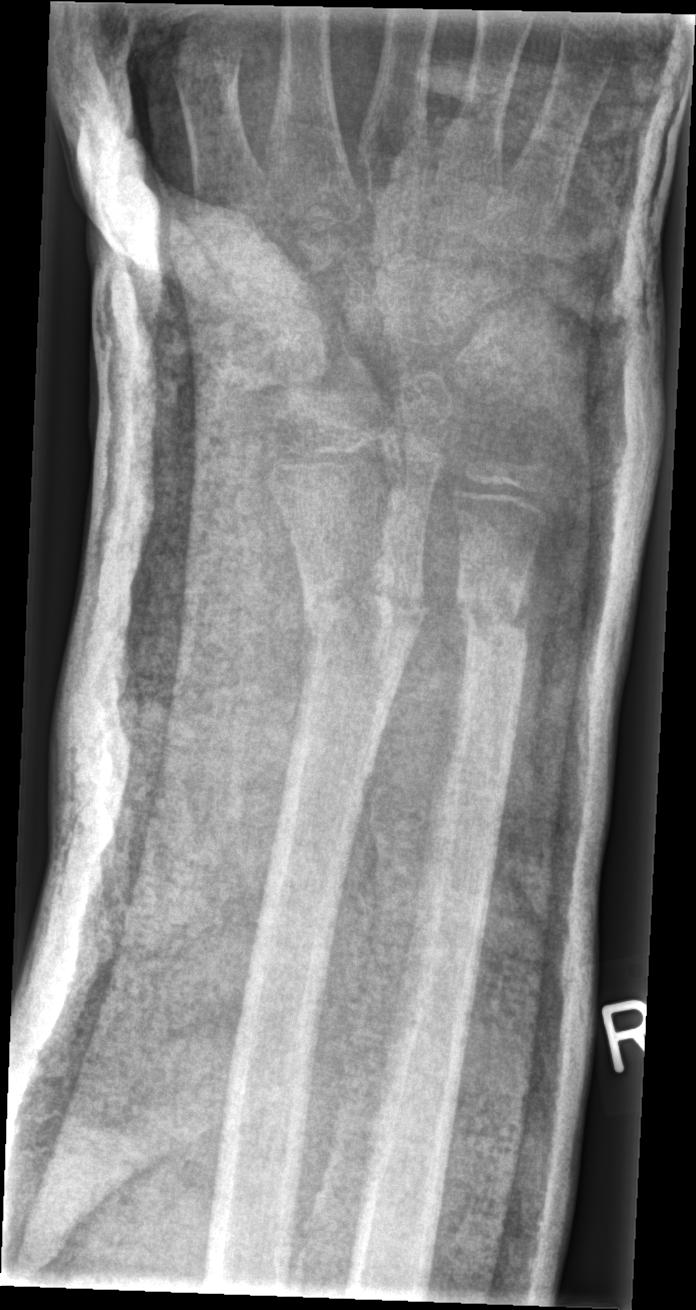

PA/AP view, Rt wrist X-ray, 9.5y M, follow-up:
Q: AO code?
A: AO code 23-M/3.1
Q: Fracture present?
A: Fractures — [297, 565, 432, 656]; [452, 576, 533, 653]
Q: Bone density?
A: Reduced bone mineral density